Left wrist XR · lateral view —

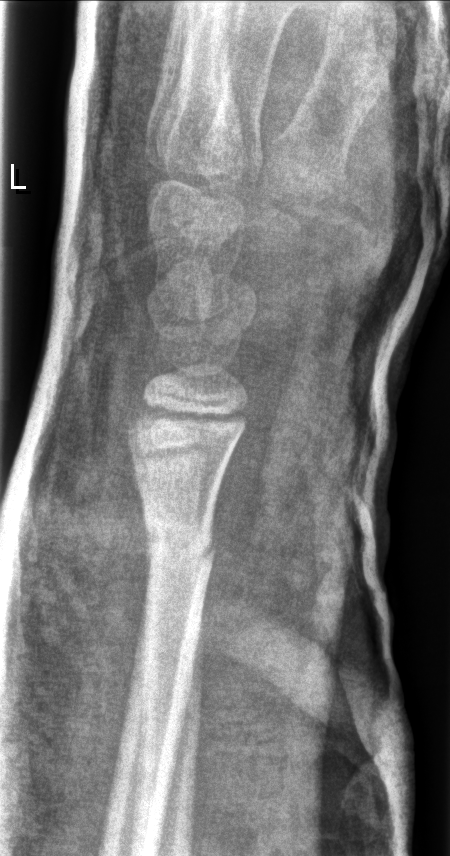

FINDINGS — One Fx at bbox(140, 513, 222, 581). Fracture classified AO/OTA 23-M/3.1.